Lateral, left pediatric wrist radiograph, age 10.8 y, male, image 55.9 mm wide: 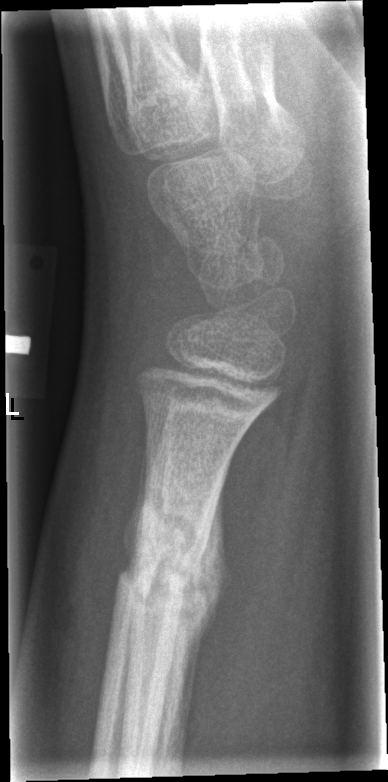 (coordinates are [x1, y1, x2, y2] in image pixels)
Q: Locate any fractures.
A: One bone fracture at bbox(111, 497, 224, 621)
Q: Locate any periosteal reaction.
A: One periosteal new bone at bbox(162, 476, 233, 768)
Q: Bone density?
A: Reduced bone mineral density
Q: AO code?
A: AO/OTA classification: 23-M/3.1